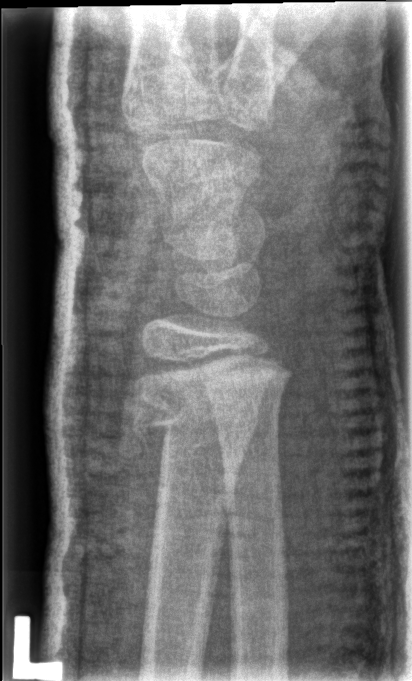 Lat projection; left wrist XR; acquired on Siemens; image 59.3 mm wide.
Findings: Fracture classified AO/OTA 23r-M/3.1; 23u-M/2.1. Bone fracture — 121,386,265,458.